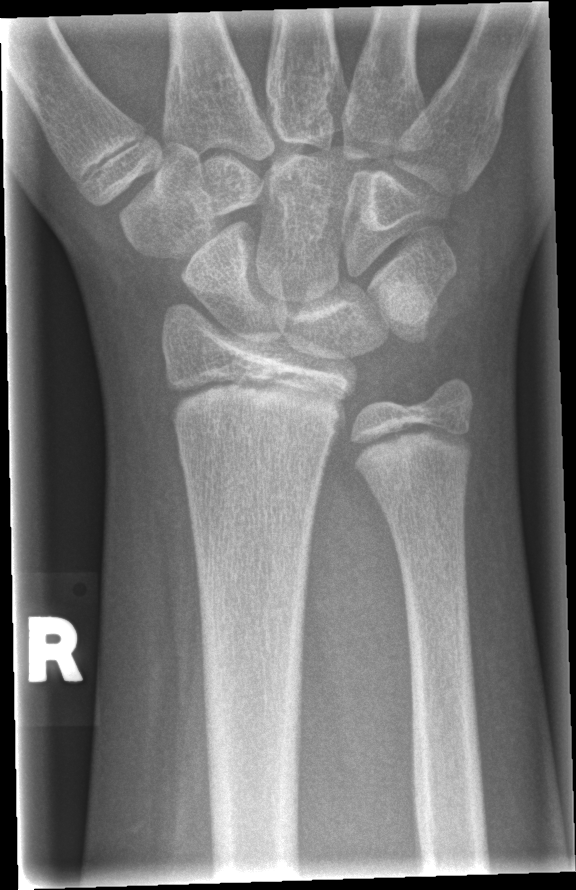
Right wrist XR, AP view —
fracture: none labeled